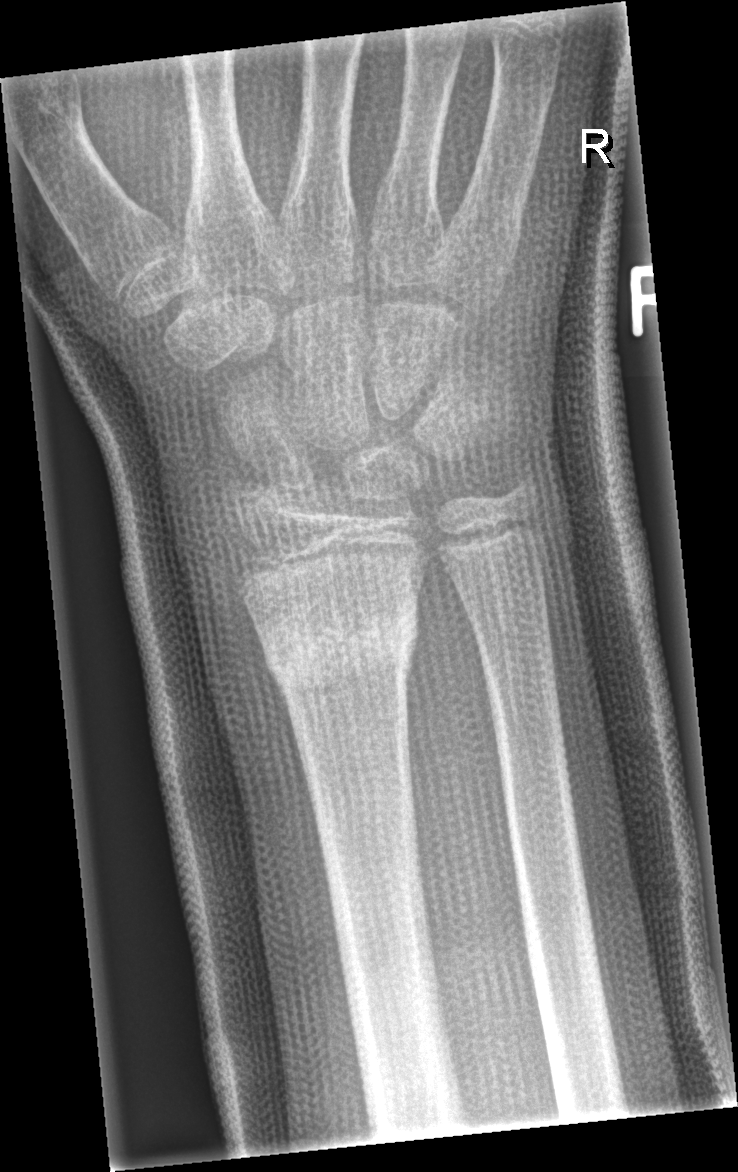

Rt wrist plain film | PA/AP projection | in cast —
Bounding boxes in image-pixel xyxy. Fx identified at bbox(259, 594, 422, 697). AO code 23r-M/2.1.